Lateral projection; L wrist XR; 10-year-old female; 514x1174 —

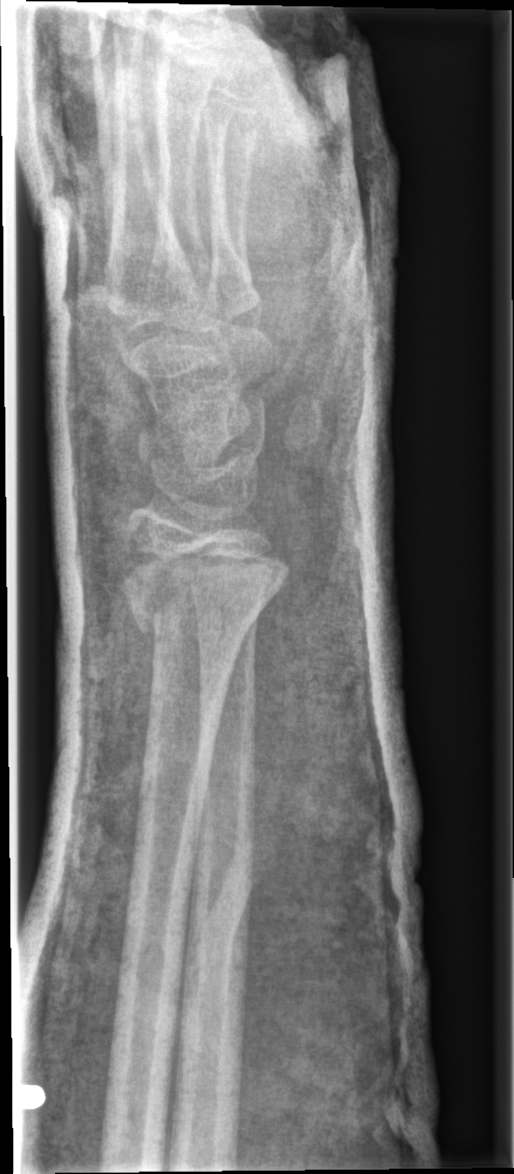

Fx — 120,542,298,644.
AO/OTA classification: 23r-E/2.1.